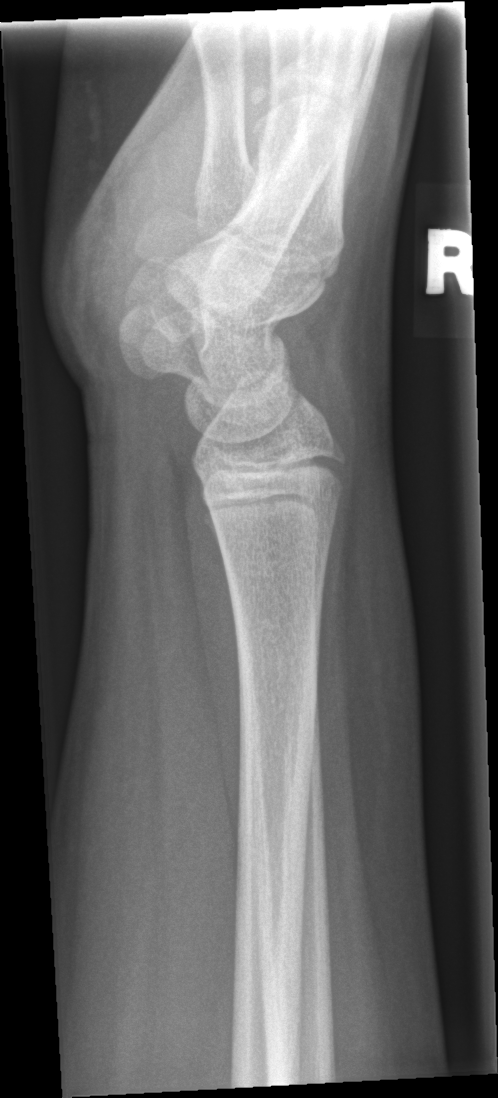 R wrist plain film · lateral.
FINDINGS: No fracture annotation.